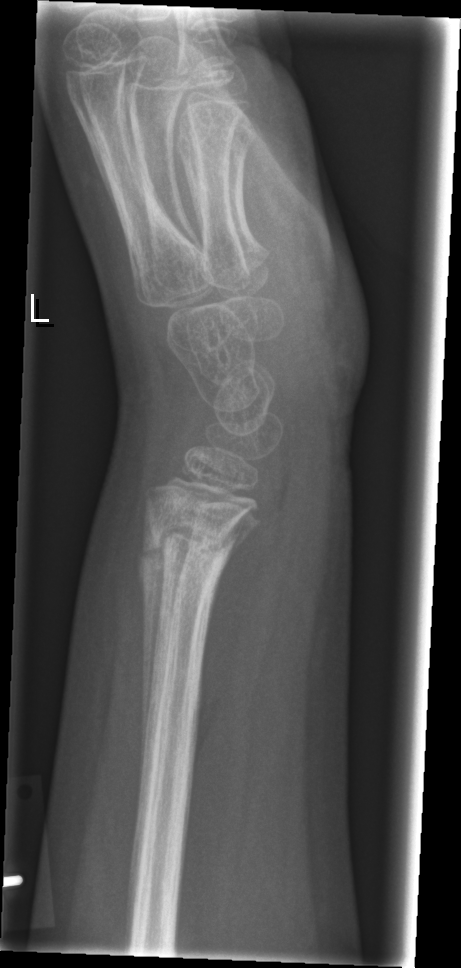 Left wrist X-ray | lateral projection | cast in situ | 461 by 968 pixels
Periosteal new bone identified at [x1=137, y1=499, x2=165, y2=789].
Bone fracture identified at [x1=132, y1=518, x2=244, y2=610].
Decreased bone density (osteopenia).